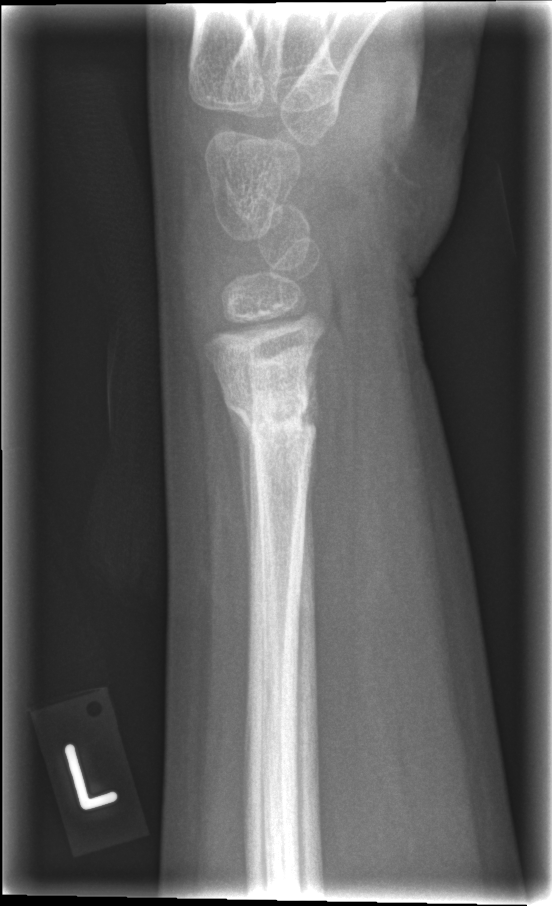
Lat view | Lt wrist XR | male, 6.8 yo | follow-up.
Fracture identified at (left=220, top=382, right=324, bottom=454). Decreased bone density (osteopenia). Periosteal thickening: (left=231, top=414, right=255, bottom=561).